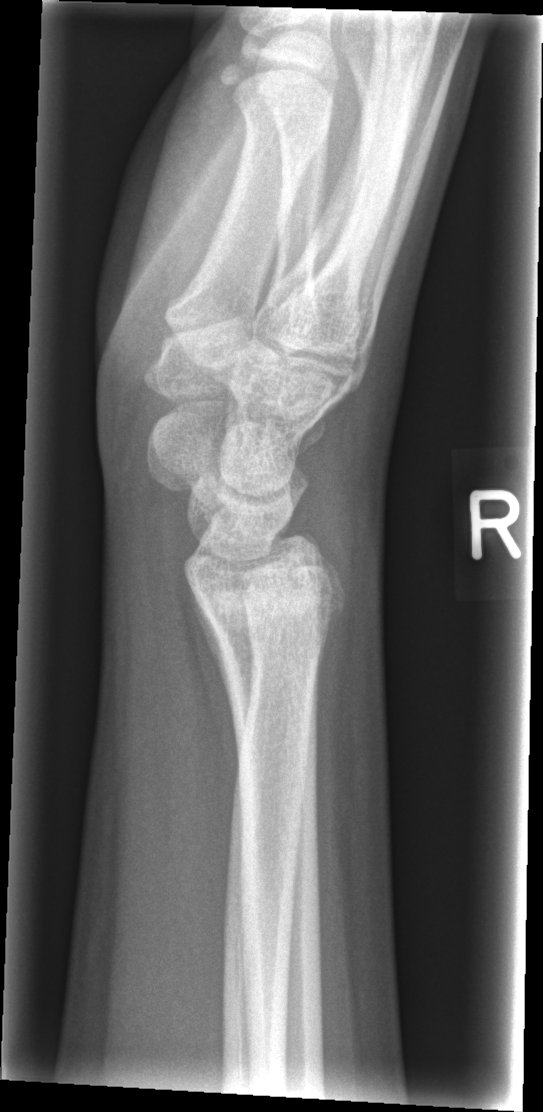

Rt wrist plain film, lat, 543 by 1112 pixels.
* Bone fracture identified at bbox(191, 572, 351, 640).
* AO/OTA classification: 23r-M/3.1; 23u-E/7.